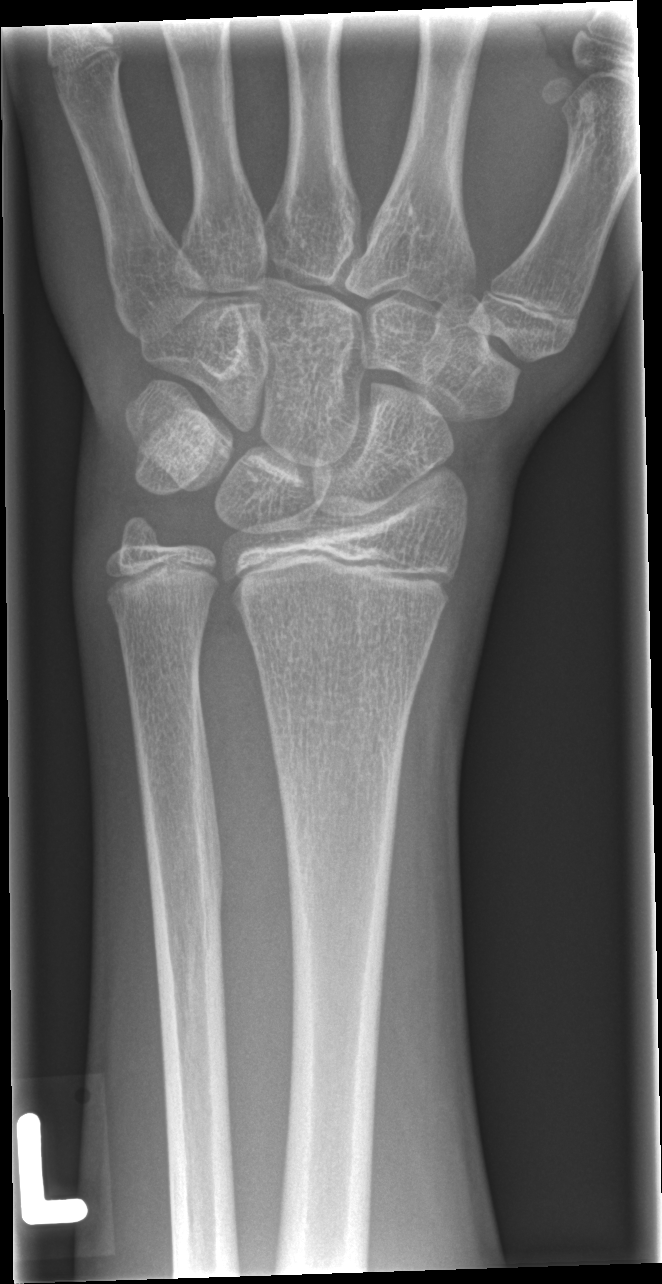
PA/AP view | left wrist radiograph.
  fracture: present but not clearly seen in this view